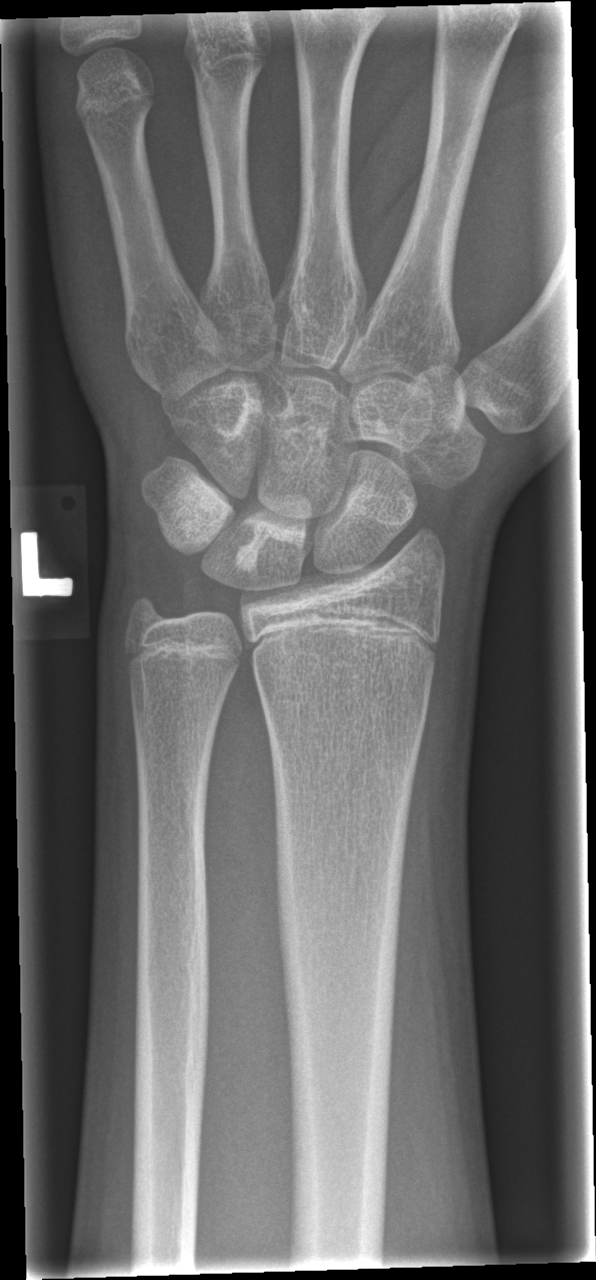
Left wrist X-ray | frontal projection | girl, 14.4 yo | index exam.
Bounding boxes in image-pixel xyxy. One focal bone lesion at bbox(233, 492, 311, 575). Fx: none.